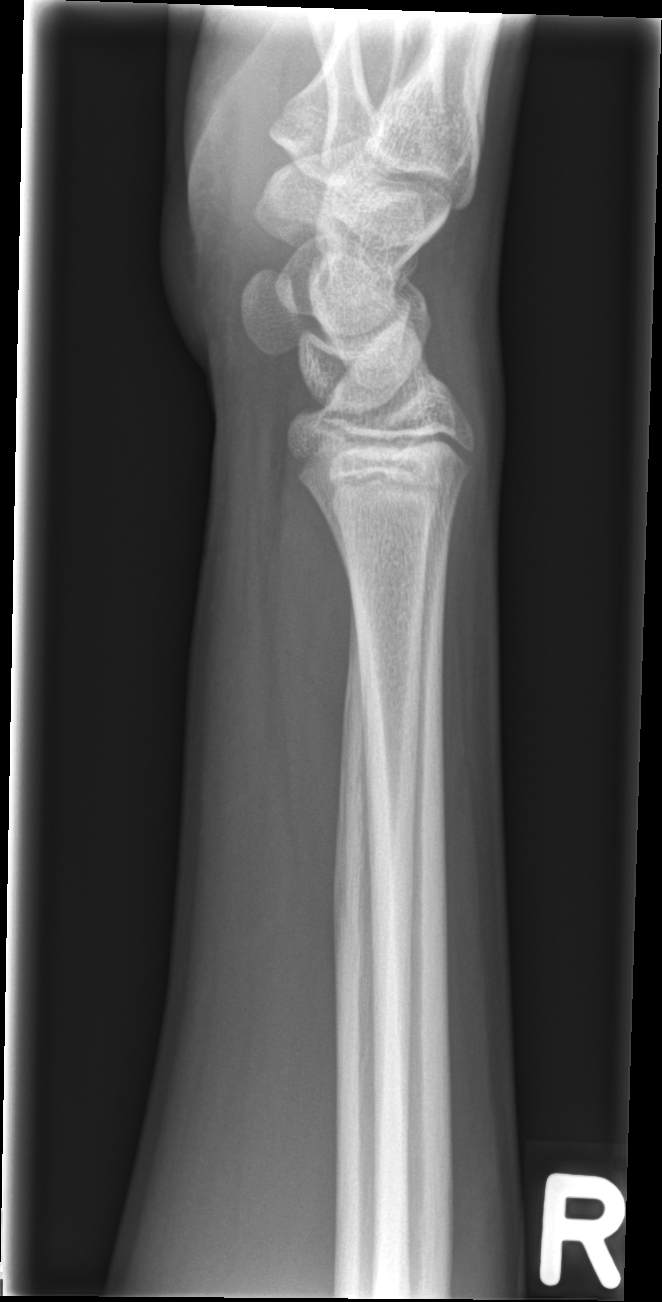
Right wrist X-ray · lateral view · 15y M · Siemens:
* No fracture bounding box.